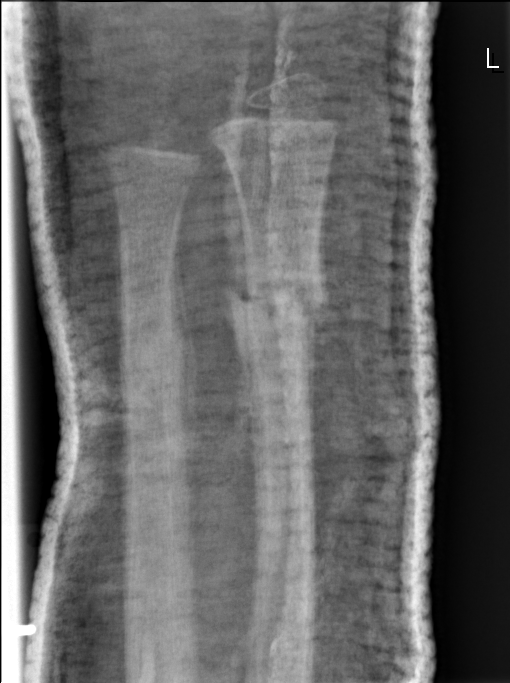
Left plain radiograph of the wrist; posteroanterior view; follow-up study; cast in situ; image 73.4 mm wide; 510x683 —
{
  "_coords": "pixel coordinates, top-left origin, xyxy",
  "fracture": "[223, 252, 333, 330]; [118, 302, 188, 390]",
  "periostealreaction": "2 @ [294, 194, 332, 445] [224, 155, 250, 307]"
}